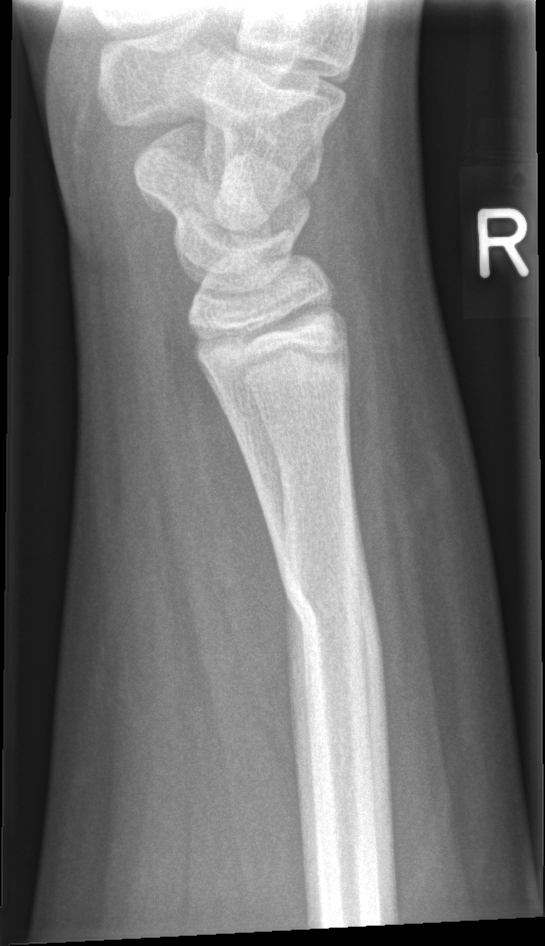 Lat view | right wrist plain radiograph of the wrist | pediatric patient (boy, age 10.7) | initial study:
Fx: 278,553,384,645.
AO code 22r-D/2.1.